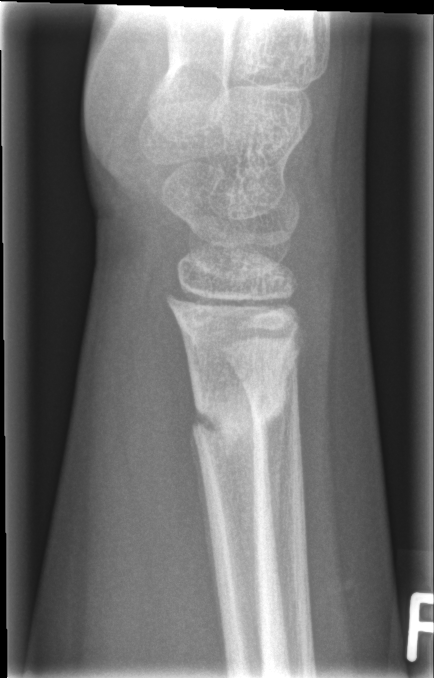 Right wrist radiograph, lat view, female, 7.8 yo, Siemens:
FINDINGS — One fracture at 186,374,289,450. AO/OTA classification: 23r-M/2.1. Two periosteal thickening at 188,426,225,643 | 263,399,287,575. Osteopenia.